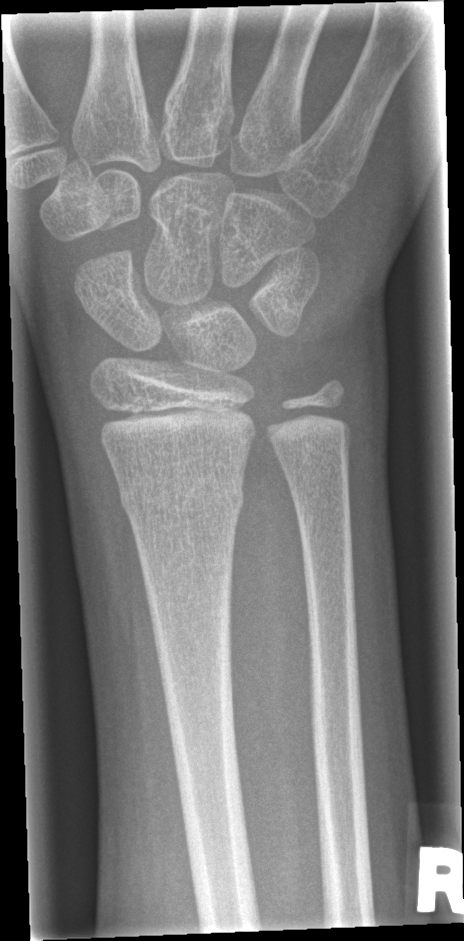

Posteroanterior projection · Rt wrist radiograph · 464 by 941 pixels
(pixel coordinates, top-left origin, xyxy)
Fx: 117,468,247,524
AO/OTA: 23r-M/2.1